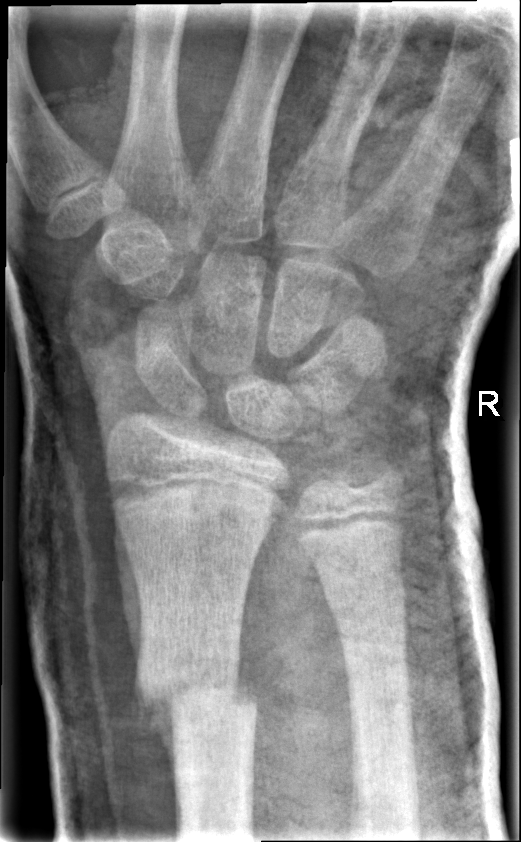 Rt plain radiograph of the wrist | AP projection | pediatric patient (girl, age 9.5) | acquired on Siemens.
Fracture: bbox(131, 657, 263, 736).